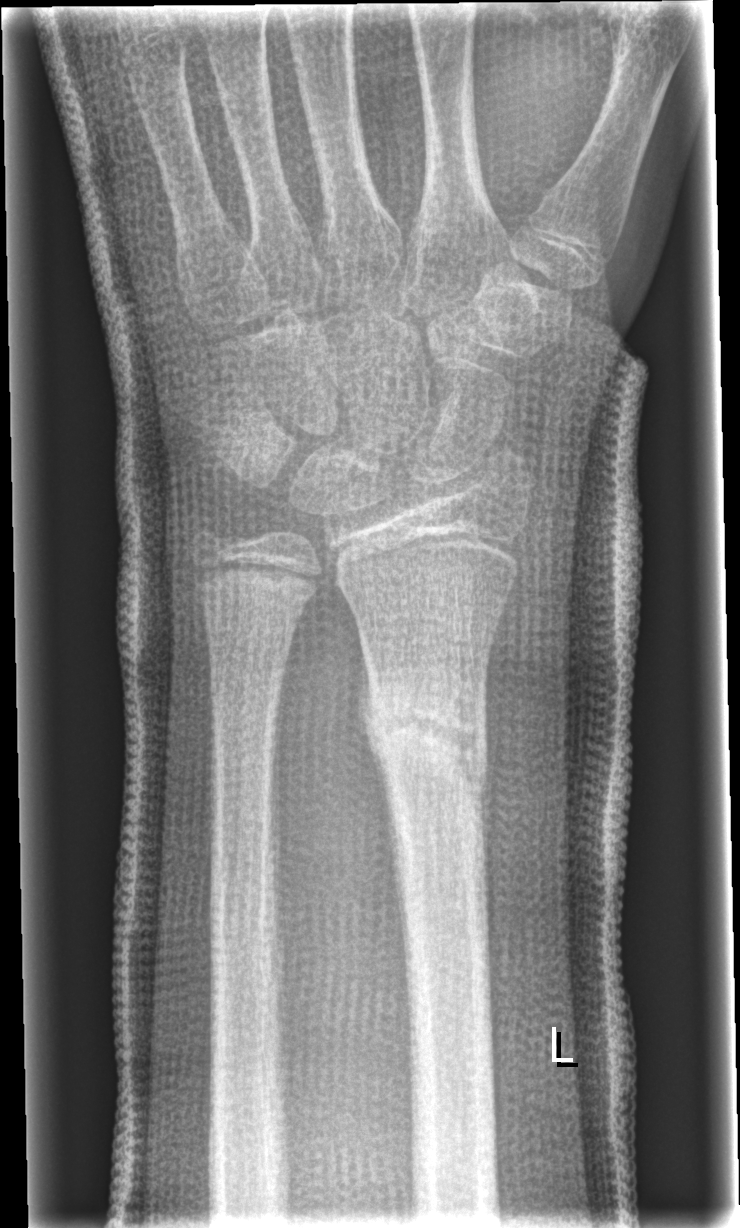
PA/AP view; L wrist X-ray; 15.7y M; cast in situ —
• AO code 23r-M/3.1.
• One Fx at 356,677,493,810.